L wrist XR; posteroanterior view; 10y F; presentation radiograph; image size 678x976. 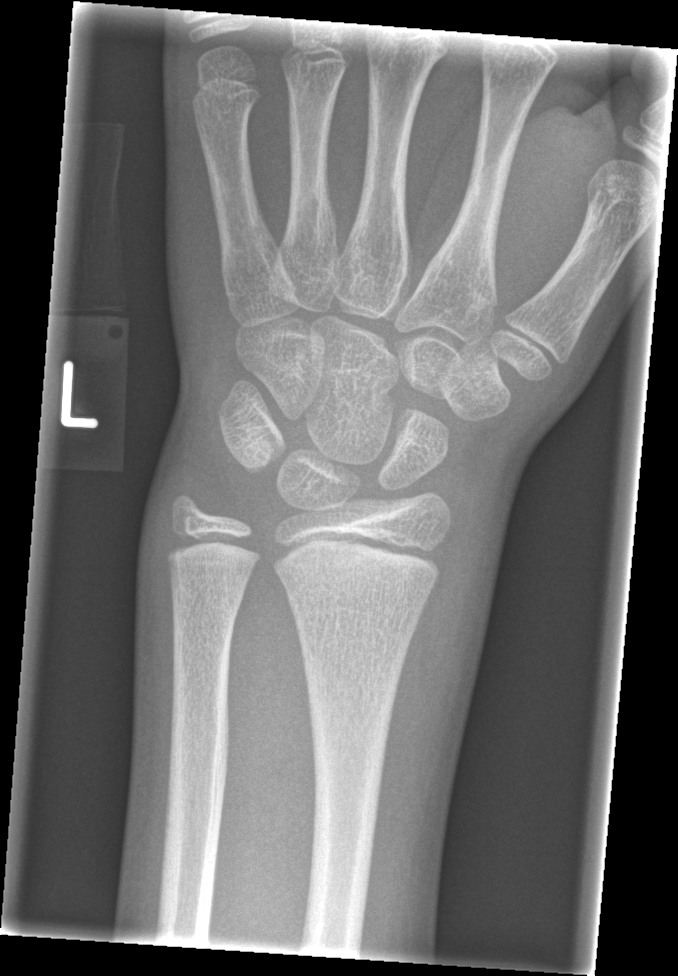

Fracture present, but no bounding box because it is not clearly seen in this view.
Fracture classified AO/OTA 23r-M/2.1.